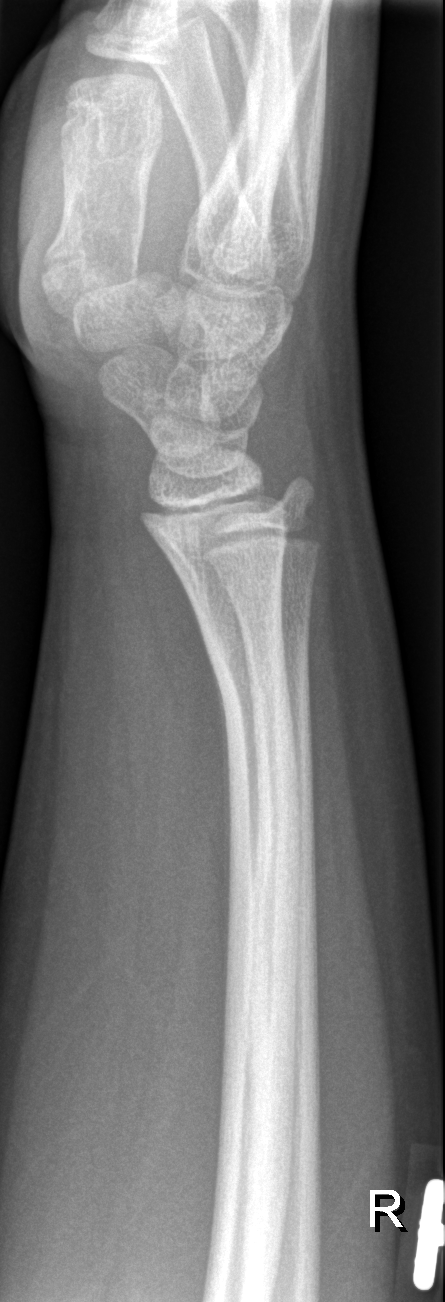

Lat view; R wrist X-ray; 10.3y M; acquired on Siemens
# pixel coordinates, top-left origin, xyxy
fracture: present but not clearly seen in this view
periostealreaction: (left=208, top=657, right=232, bottom=927)